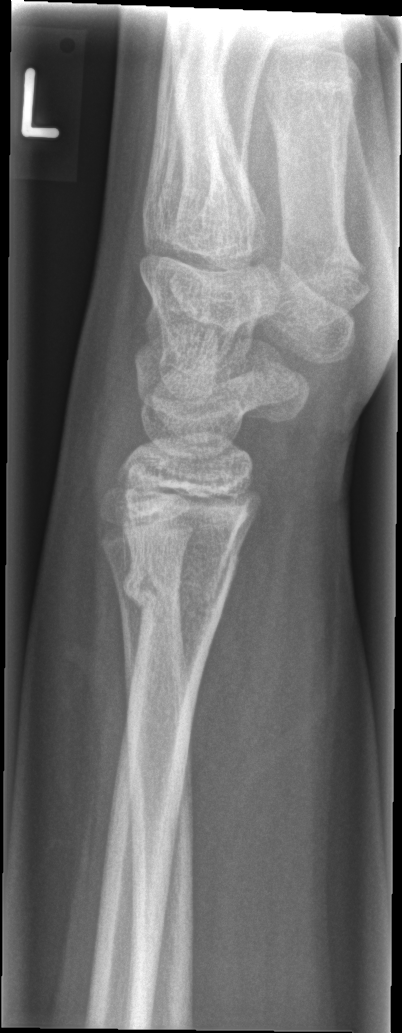
Lt wrist X-ray | lateral projection | pediatric patient (boy, age 12.5) | presentation radiograph | image size 402x1033
Findings: (coordinates are [x1, y1, x2, y2] in image pixels) AO code 23r-M/2.1. Bone fracture: 119,554,239,636.